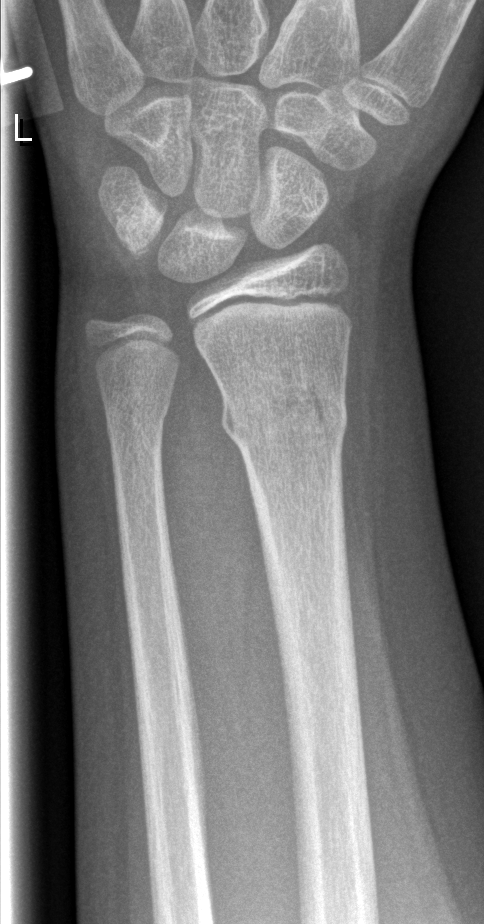

PA · Lt pediatric wrist radiograph · 69.7 mm image width
AO code = 23-M/2.1
fracture = 2 @ (218, 380, 350, 451), (101, 397, 174, 444)